Right wrist plain film; lat view; pediatric patient (male, age 13.3); detector: Siemens
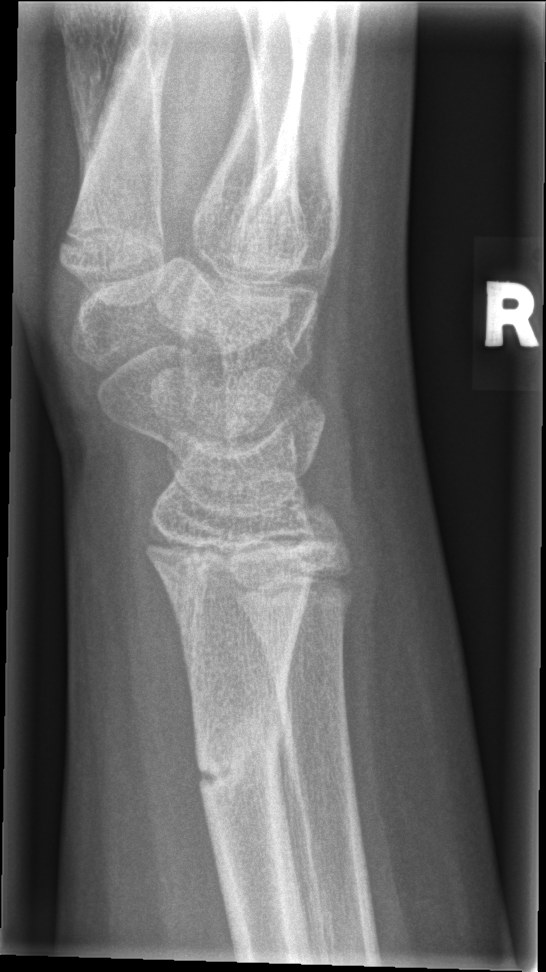

Findings: (bounding boxes in image-pixel xyxy) Fracture identified at [190, 714, 291, 805] [294, 495, 356, 554]. Fracture classified AO/OTA 23r-M/3.1; 23u-E/7.